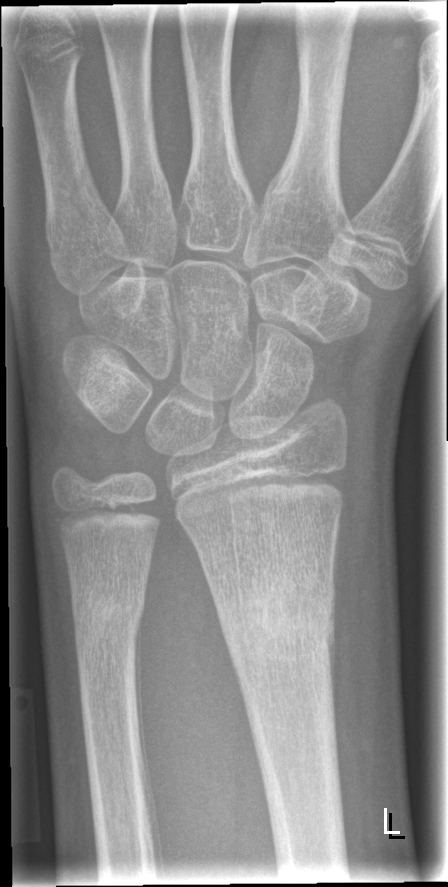
Frontal | Lt wrist X-ray | 11.3-year-old female | follow-up study
Reduced bone mineral density.
Periosteal reaction: (323, 584, 336, 717).
Two fractures at (215, 569, 339, 673), (71, 588, 144, 638).